Lateral; right wrist X-ray; pediatric patient (girl, age 11.2) —

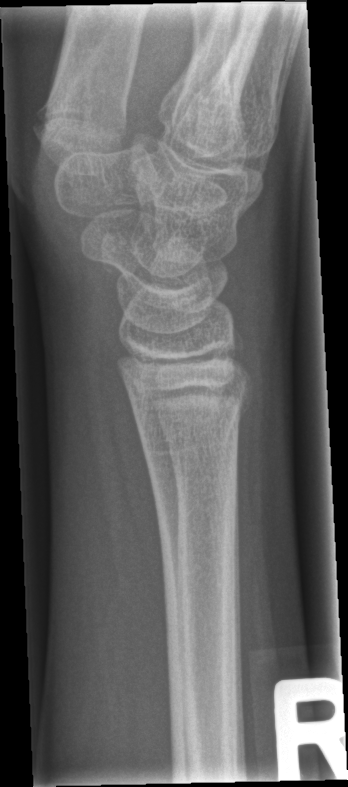 {"fracture": "1 @ (left=132, top=381, right=255, bottom=467)", "ao": "23r-M/2.1"}